PA view · R wrist plain film:
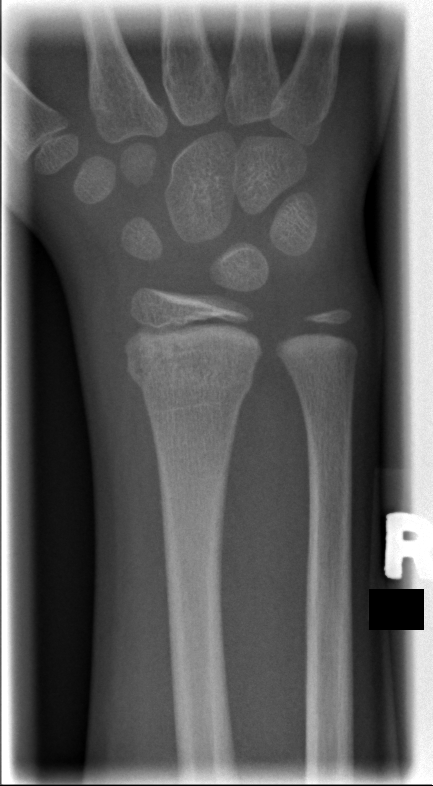

* Bone fracture: 126 355 258 404.